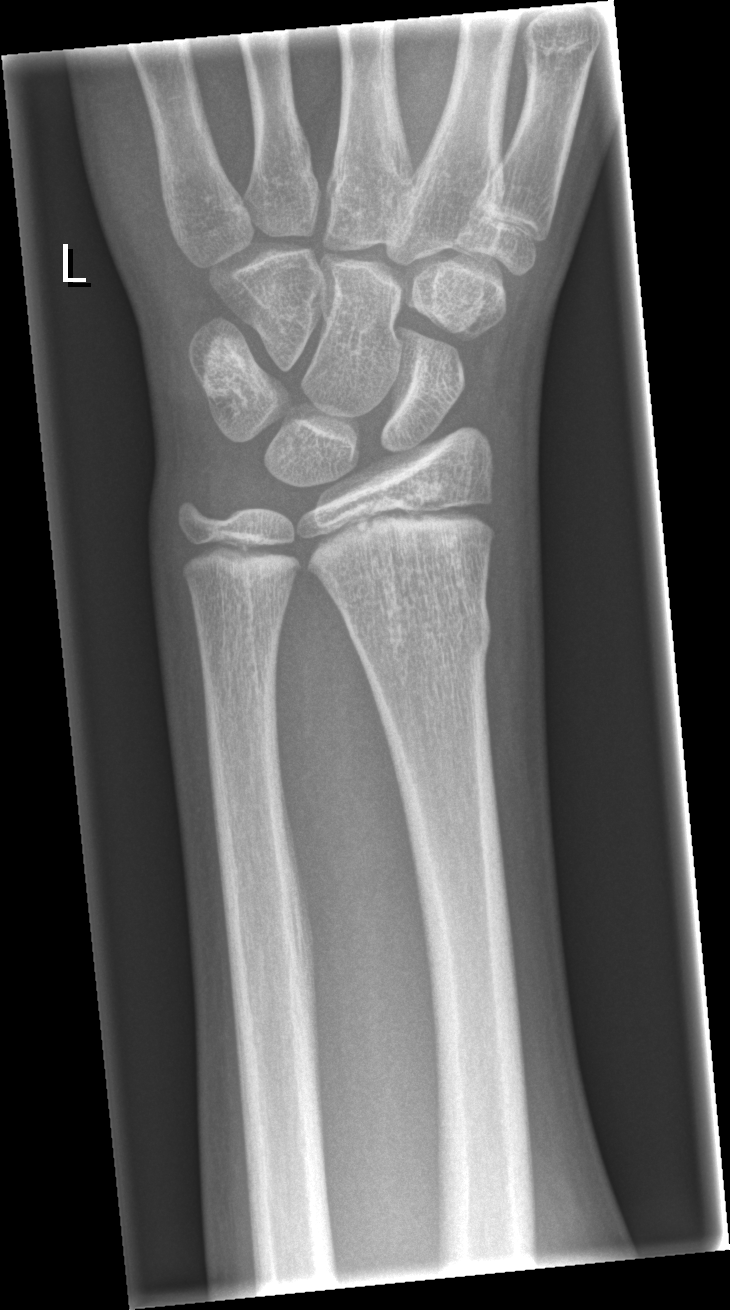

L plain radiograph of the wrist · frontal view · age 12.2 y, male · initial study.
AO code 23r-M/2.1. Bone fracture: 339,598,496,676.